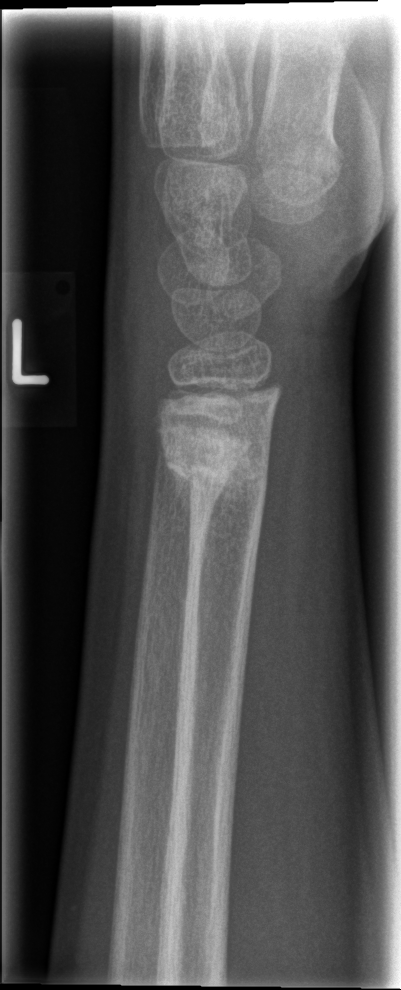
Lateral view; left wrist plain radiograph of the wrist; boy, 10.2 yo; subsequent exam
(boxes as x1,y1,x2,y2 (top-left / bottom-right, pixel units))
Periosteal reaction: [166, 457, 195, 563]
AO/OTA: 23-M/2.1
Fx: [154, 416, 272, 516]
Osteopenia: present